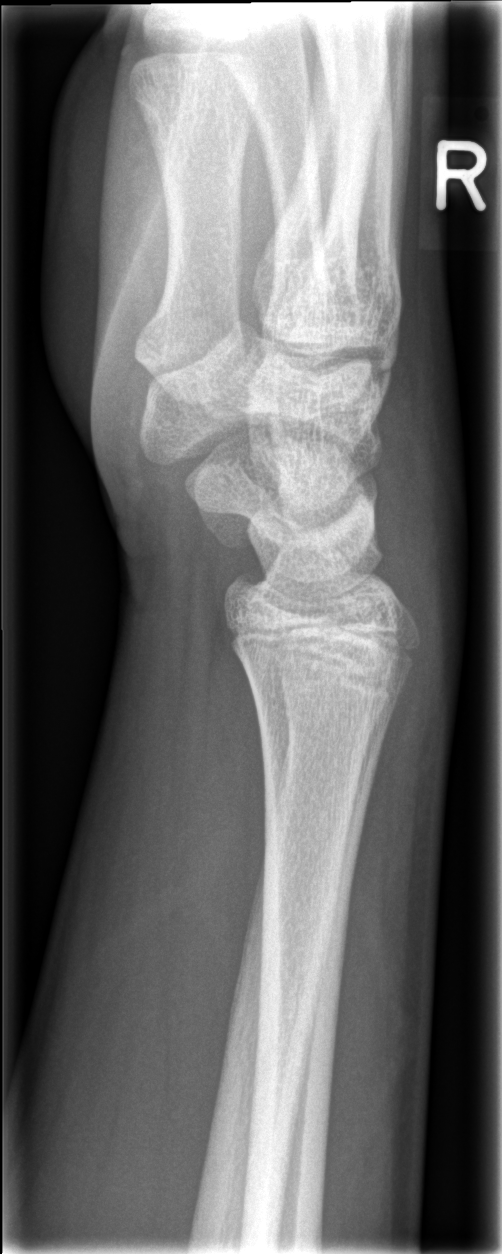
Lat view, R wrist radiograph, boy, 17.2 yo, 502x1254.
Fracture: none labeled